AP; left wrist plain radiograph of the wrist; pediatric patient (boy, age 13.7); image 91.2 mm wide —

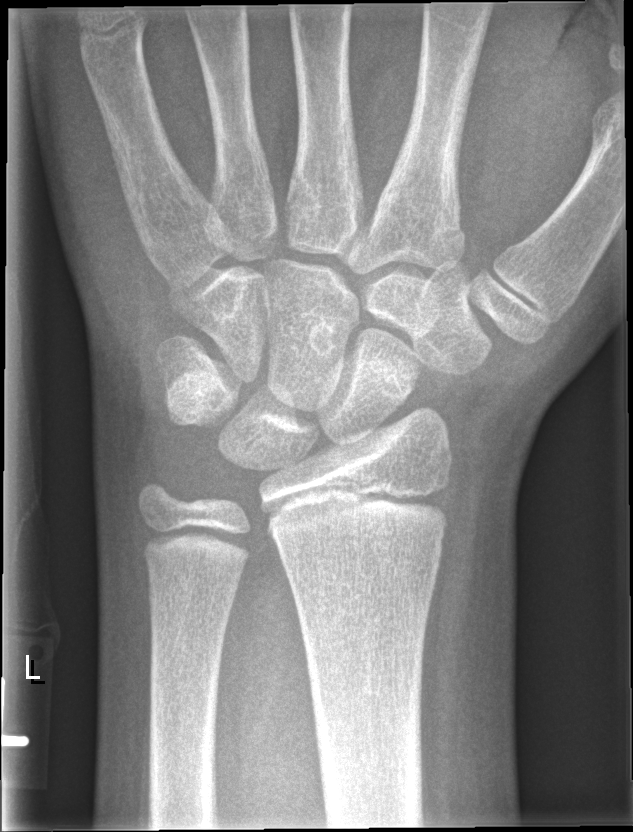
No fracture labeled.